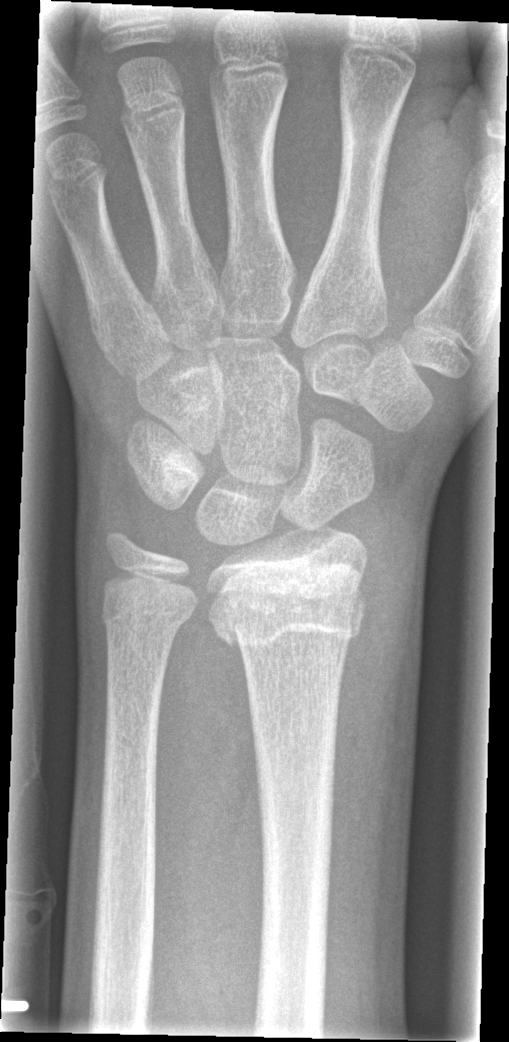 Left wrist pediatric wrist radiograph; PA projection; presentation radiograph
Fracture classified AO/OTA 23r-E/2.1; 23u-M/2.1. Fractures — (left=207, top=566, right=368, bottom=654), (left=97, top=585, right=195, bottom=640).